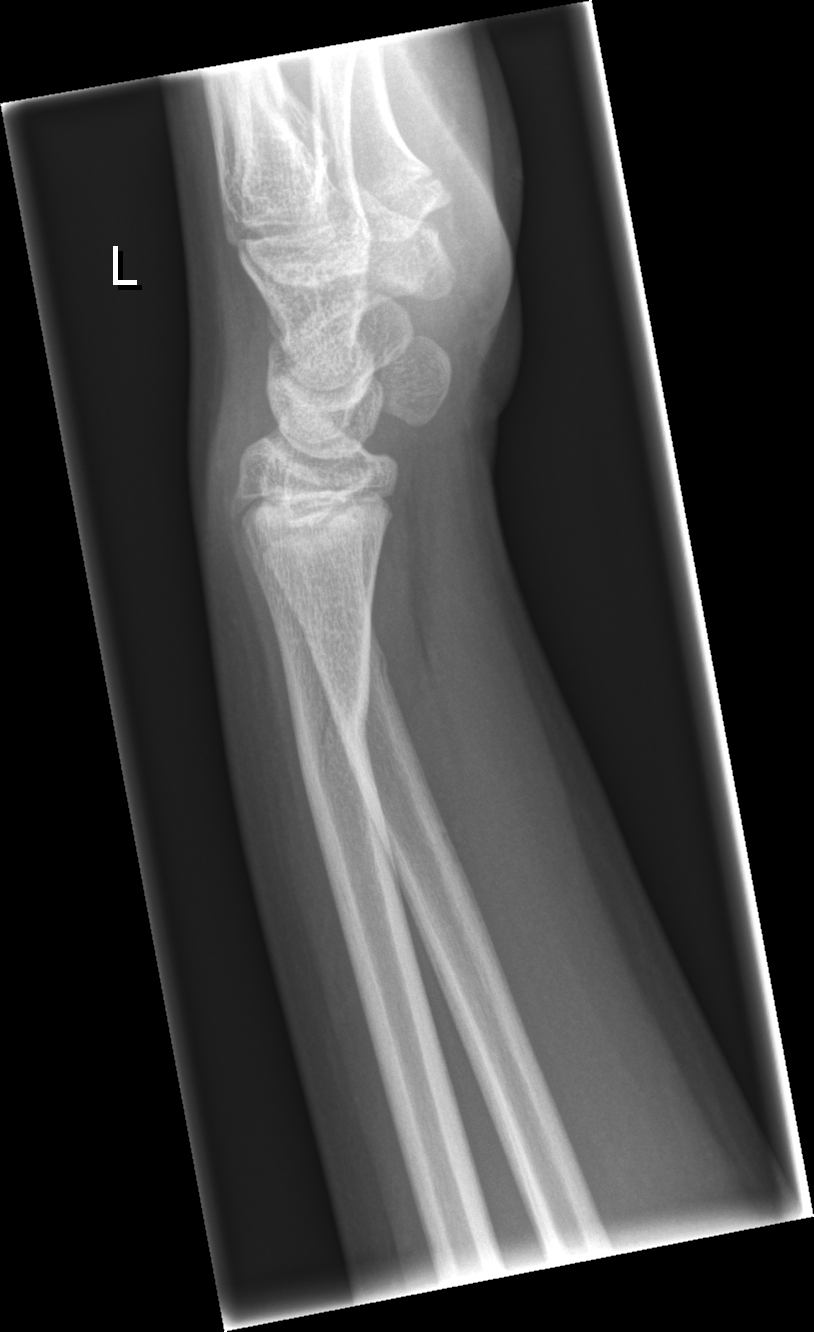 Lat projection | Lt wrist XR | pediatric patient (boy, age 15.2) | 814 x 1332 px:
Bone fractures — (left=291, top=672, right=377, bottom=817), (left=305, top=626, right=393, bottom=702). AO code 23-M/2.1.